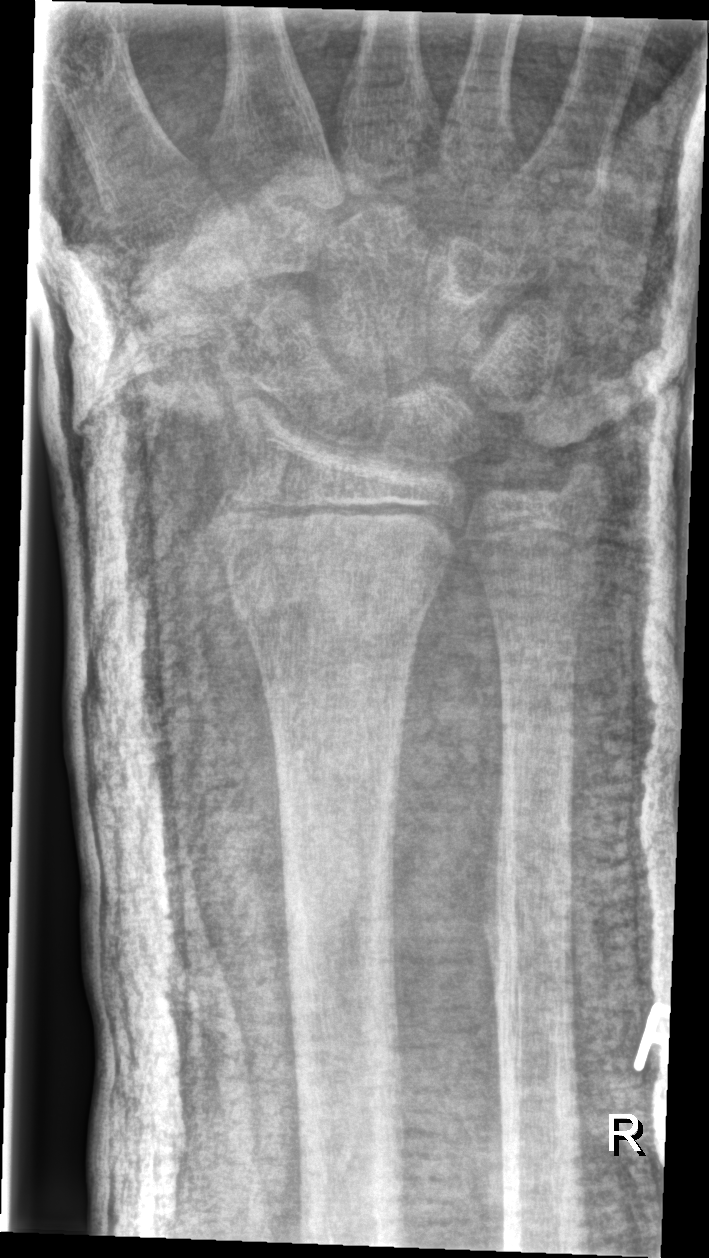

Right wrist radiograph | AP projection | 11.5y M | follow-up | image 102.1 mm wide:
Bounding boxes in image-pixel xyxy.
Fx identified at [x1=219, y1=552, x2=448, y2=647].
Fracture classified AO/OTA 23r-M/2.1.